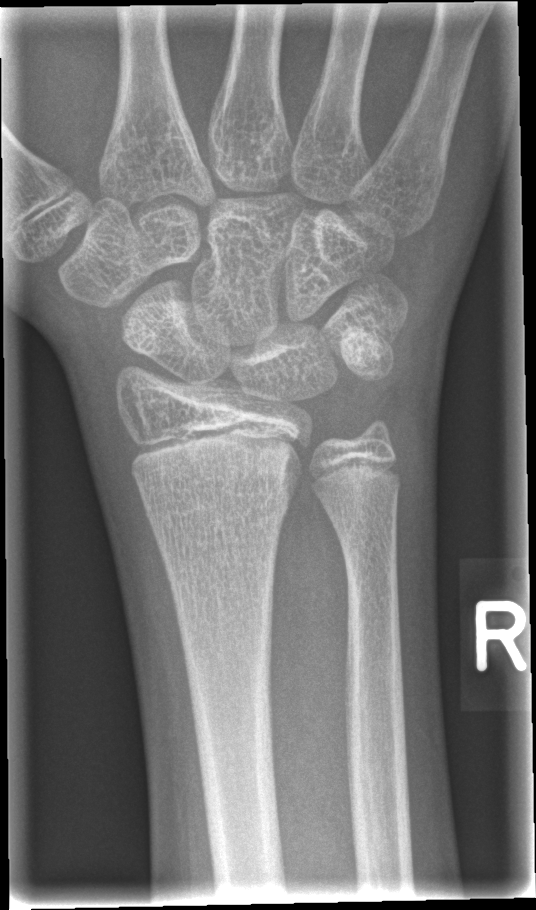
PA/AP projection · Rt wrist plain film · boy, 13.2 yo
Boxes as x1,y1,x2,y2 (top-left / bottom-right, pixel units). Fx identified at 134 460 295 529.